Posteroanterior projection; plain radiograph of the wrist: 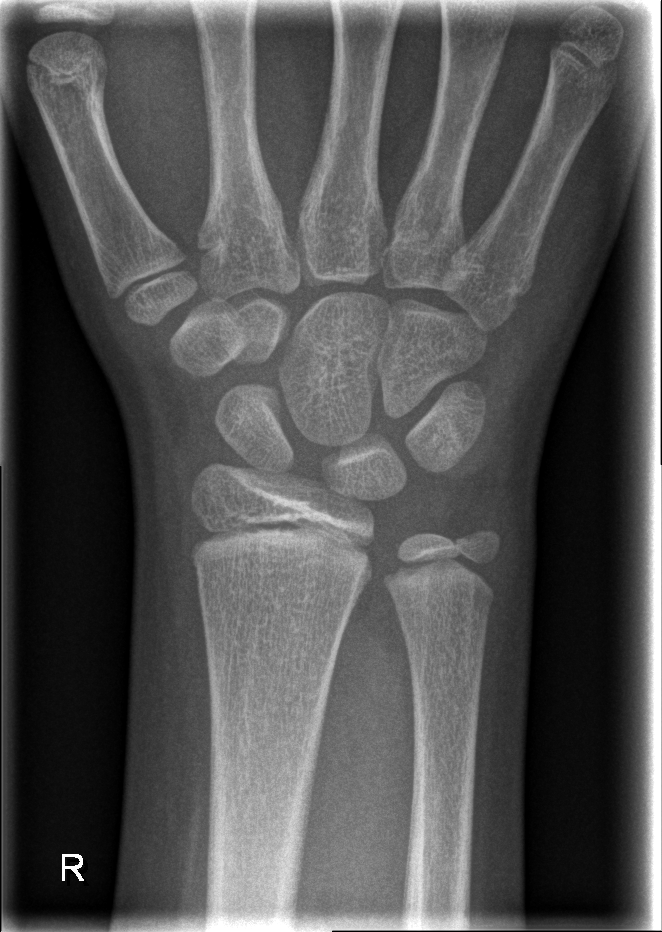 - No Fx annotated.